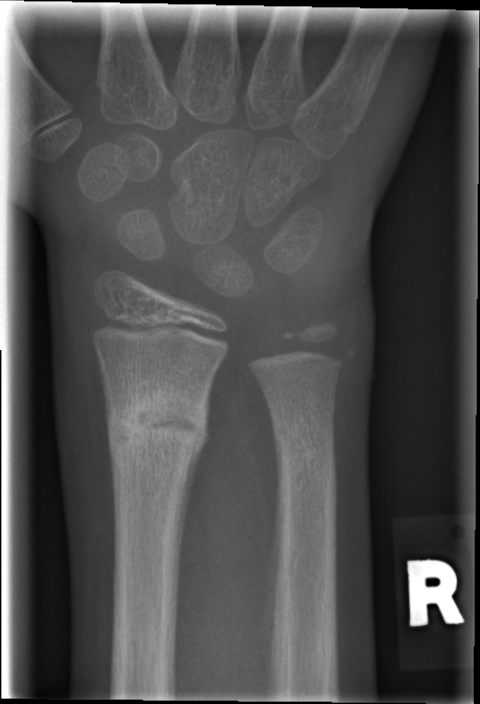
PA projection · right wrist plain film · 6.6-year-old girl · follow-up study · detector: Siemens · 480 by 704 pixels —
{
  "osteopenia": "present",
  "ao": "23r-M/3.1; 23u-M/2.1",
  "fracture": "2 @ <102,380>-<213,483>; <270,431>-<343,488>"
}